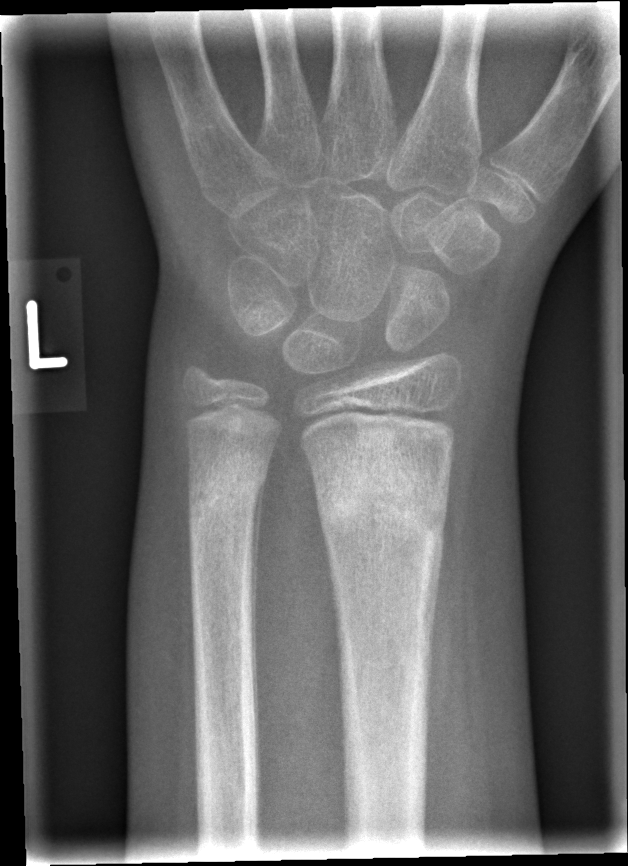
Left wrist plain film | PA/AP projection | pediatric patient (female, age 8.8) | follow-up study.
Bounding boxes in image-pixel xyxy.
Fx identified at 308 430 455 549; 182 457 273 531.
Decreased bone density (osteopenia).
Two periosteal reaction at 250 474 268 786 | 424 526 444 747.